Rt wrist plain film; PA/AP view; pediatric patient (male, age 14.1):
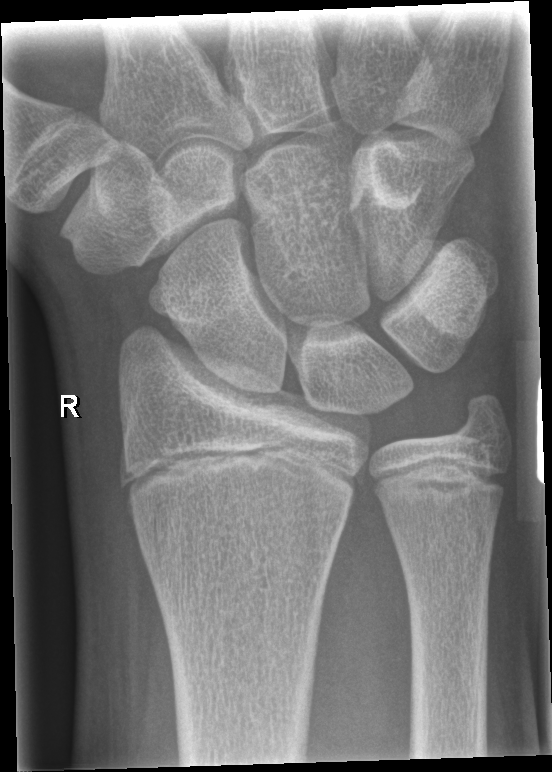
• No fracture labeled.